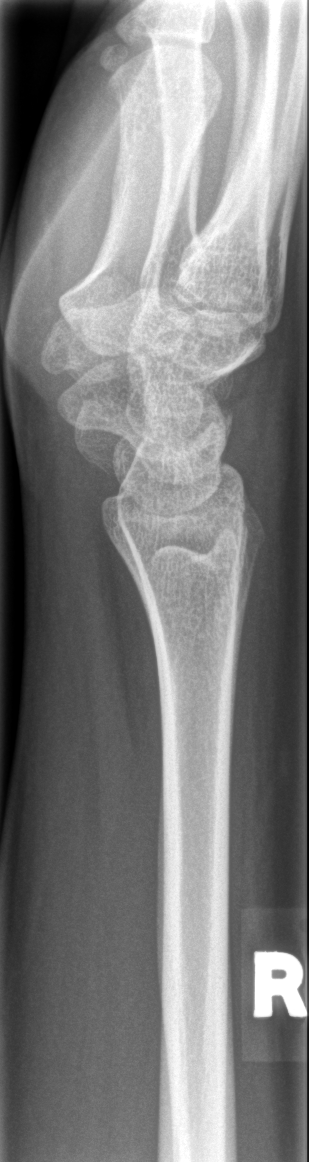
Lat projection | R wrist XR.
Q: What is the AO/OTA classification?
A: AO code 23r-M/2.1
Q: Fracture present?
A: Fracture — 127 517 272 581